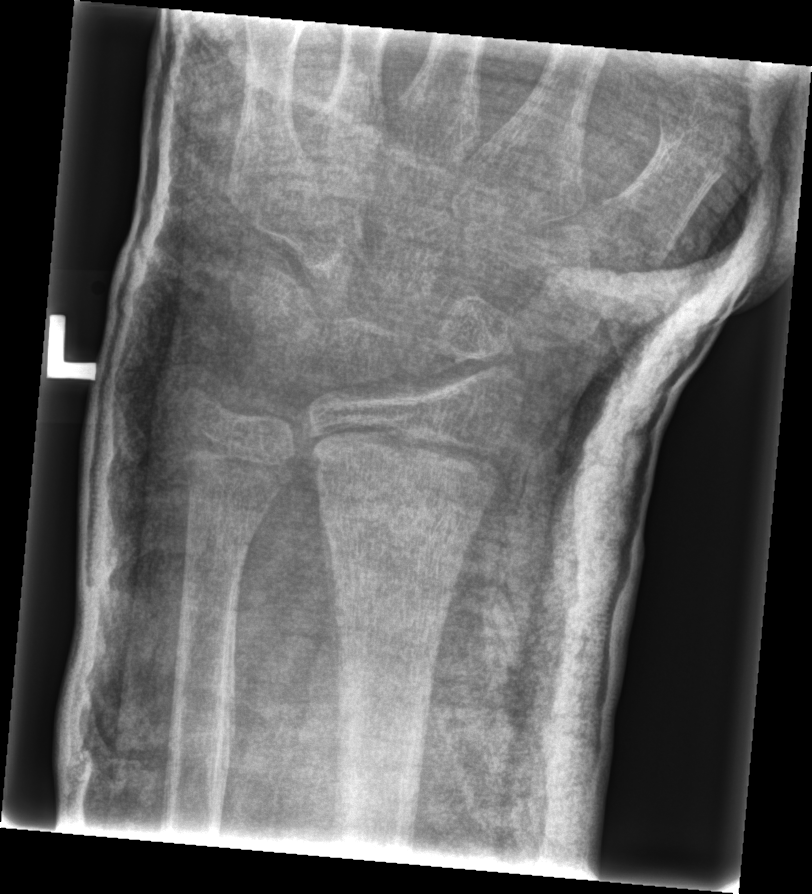

L wrist radiograph; AP projection; follow-up; 116.9 mm image width —
(coordinates are [x1, y1, x2, y2] in image pixels)
AO classification: 23r-M/2.1
Periosteal reaction: 321 525 343 744
Fracture: present but not clearly seen in this view